Lat · L wrist radiograph · imaged through cast.
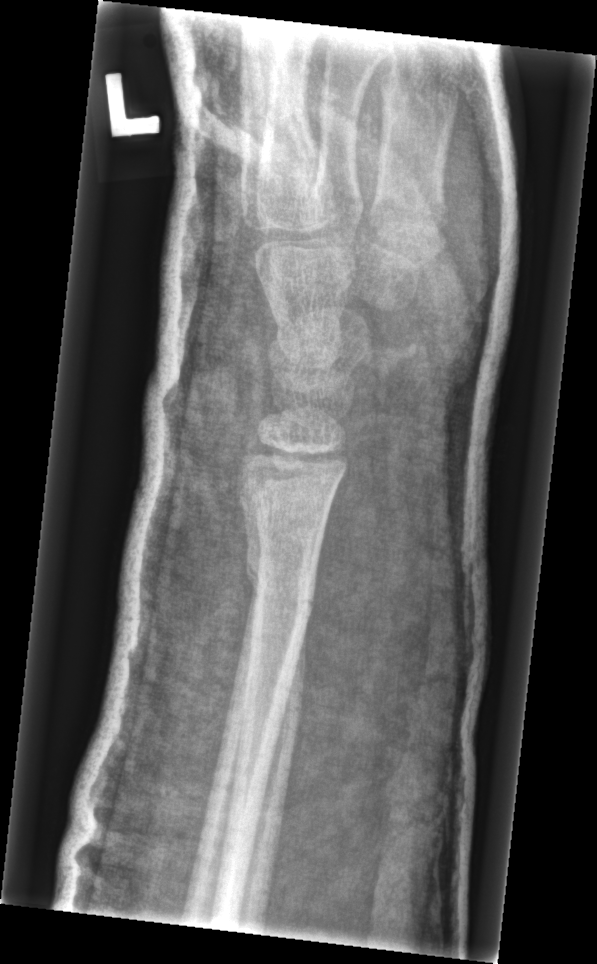

{
  "_coords": "coordinates are [x1, y1, x2, y2] in image pixels",
  "fracture": "1 @ bbox(241, 543, 322, 630)"
}